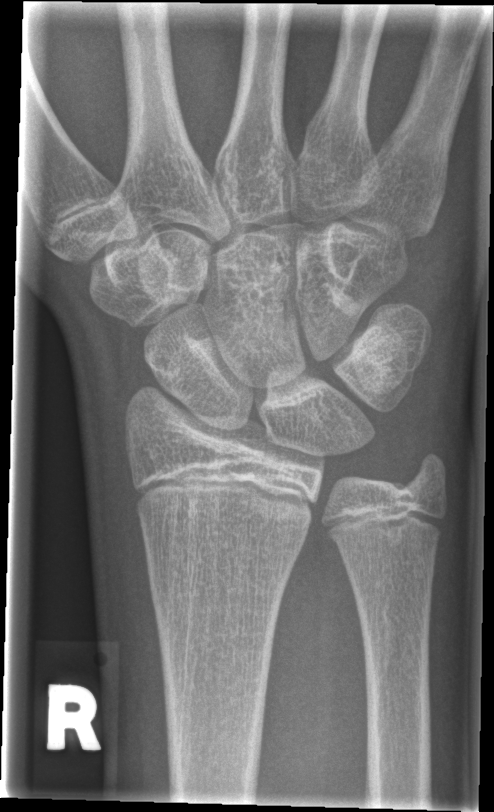 Right wrist XR · AP projection · girl, 13.5 yo
No fracture annotation.